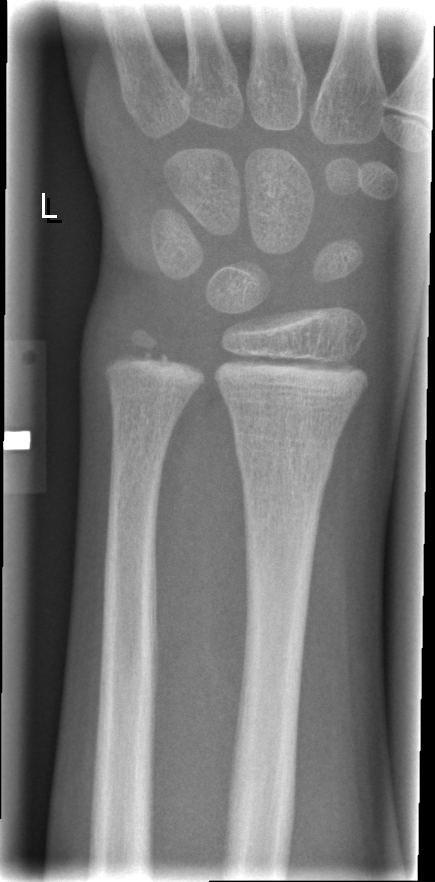
PA/AP projection · L plain radiograph of the wrist · age 6.5 y, boy.
Fx identified at <232,428>-<336,488>. Fracture classified AO/OTA 23r-M/2.1.